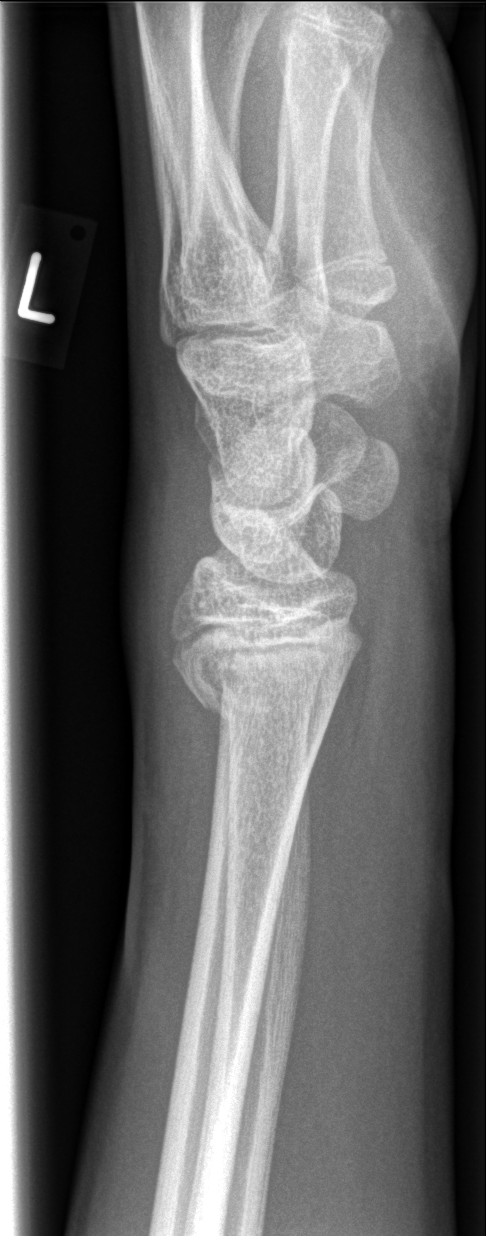 Left wrist X-ray; lat projection; image size 486x1236.
FINDINGS: (boxes as x1,y1,x2,y2 (top-left / bottom-right, pixel units)) Fracture identified at 168,632,352,745.